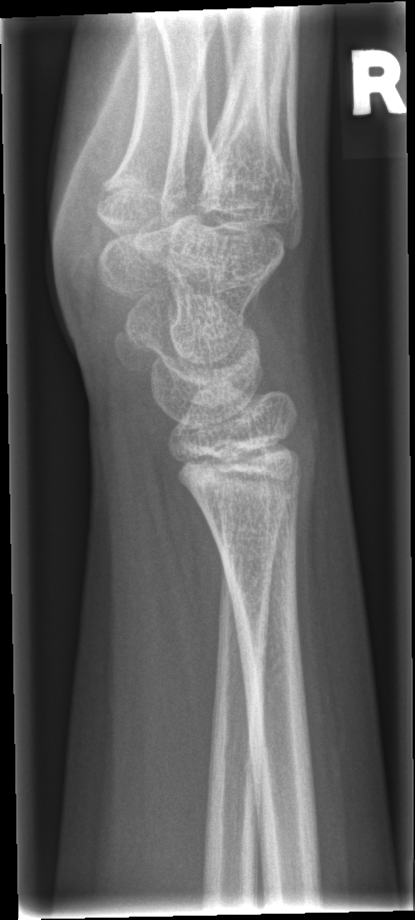

Rt wrist radiograph | lat | girl, 10.9 yo | 415 by 920 pixels.
{
  "fracture": "none labeled"
}